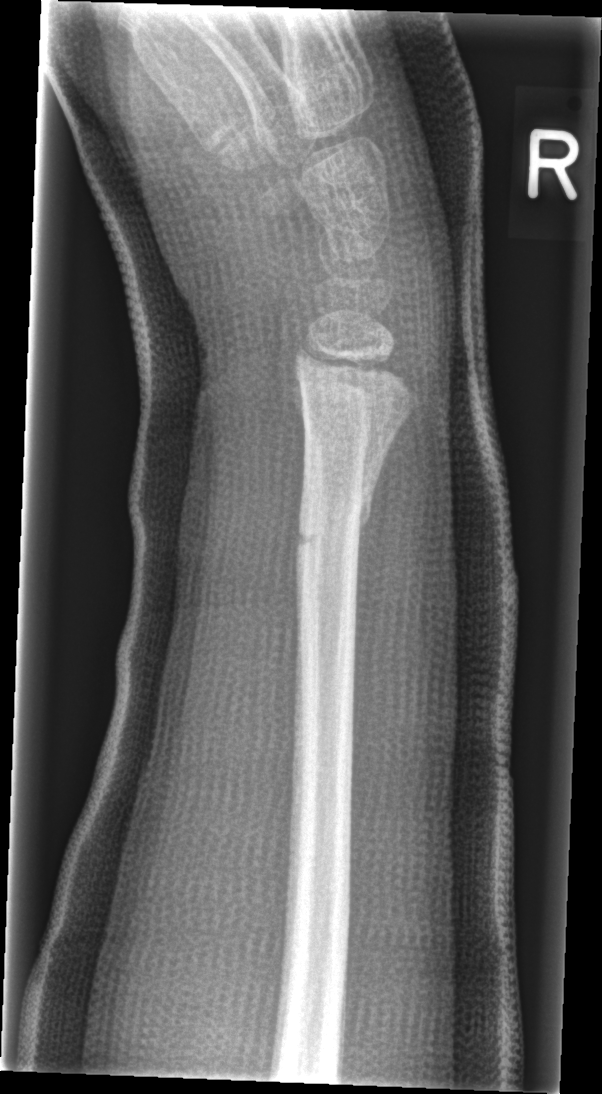 Rt wrist XR · lat · cast present · acquired on Siemens —
(pixel coordinates, top-left origin, xyxy)
Fx: 1 @ <291,498>-<376,579>
AO code: 23r-M/3.1